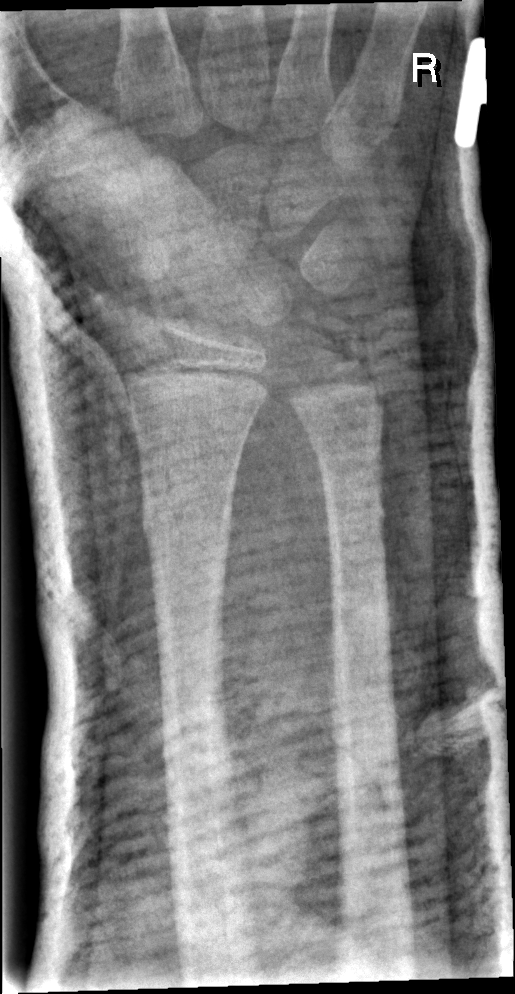

Frontal projection · Rt wrist XR · cast present:
Fx = 1 @ 138 499 236 551
AO classification = 23r-M/3.1; 23u-M/2.1